Frontal · left wrist X-ray · Siemens — 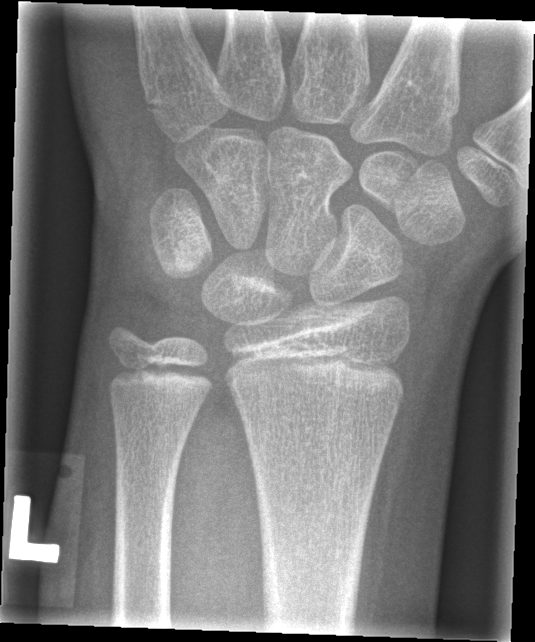

Findings: No fracture labeled.